Posteroanterior view · left wrist XR · 718 by 1307 pixels 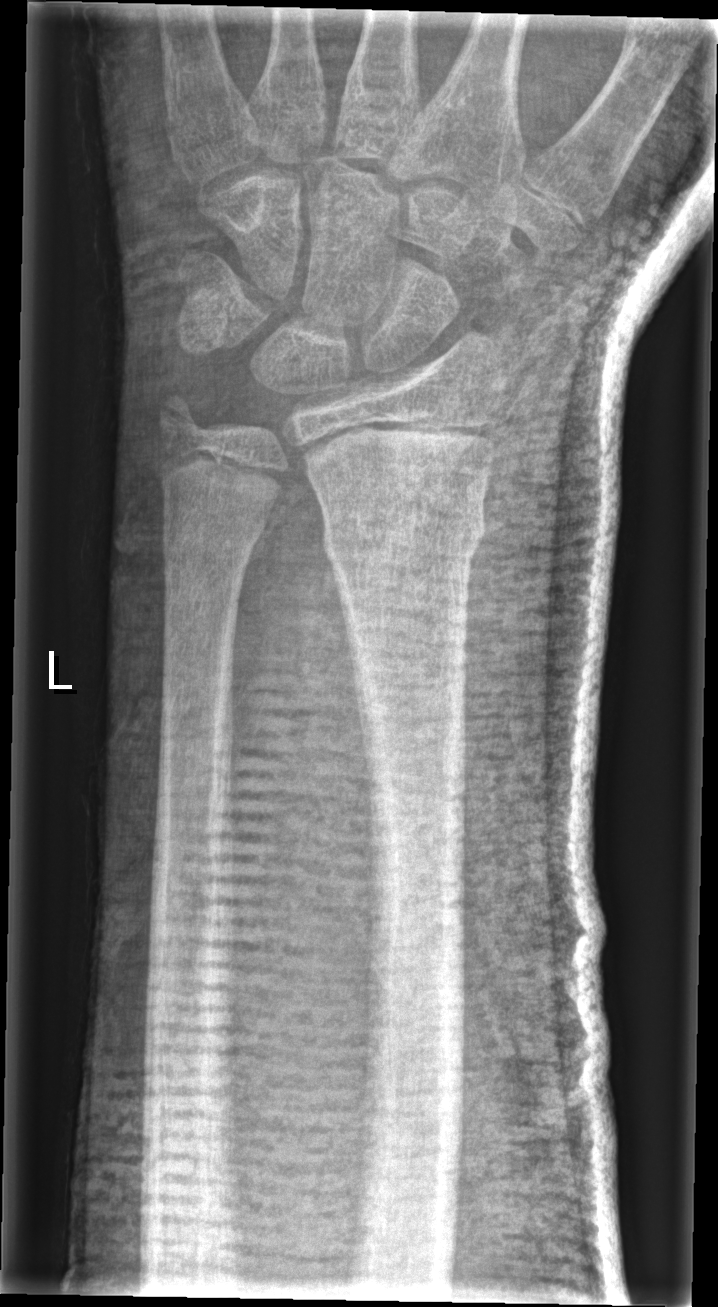
(bounding boxes in image-pixel xyxy)
Bone fracture: (left=319, top=491, right=490, bottom=582) (left=157, top=503, right=274, bottom=572) (left=146, top=384, right=217, bottom=454)
AO classification: 23-M/2.1; 23u-E/7